Left wrist plain radiograph of the wrist; lat; in cast; image size 486x1312. 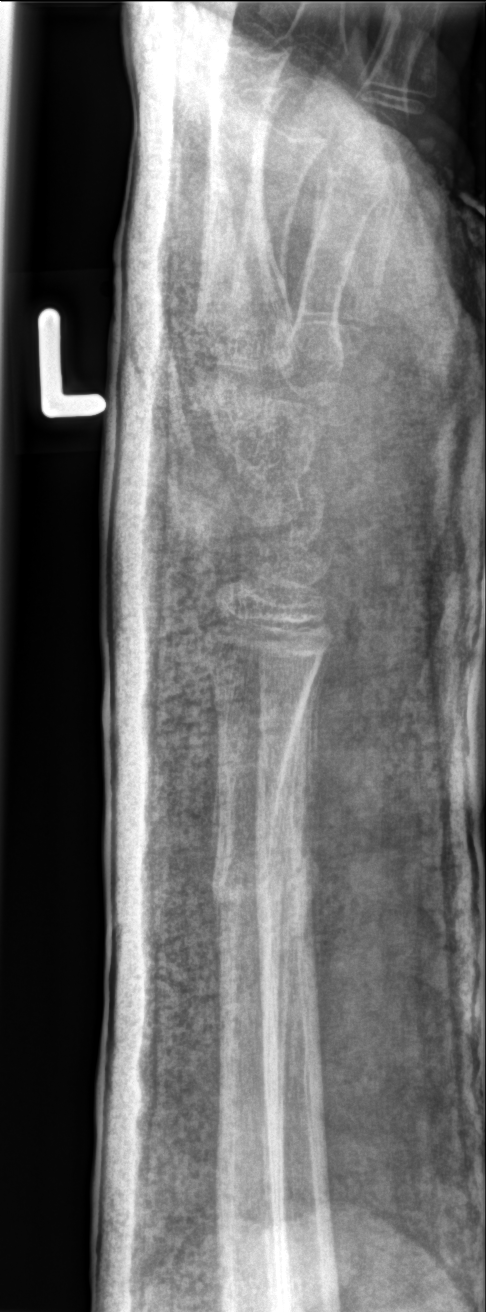

- AO/OTA classification: 22r-D/4.1.
- Bone fracture: (left=208, top=835, right=323, bottom=938).